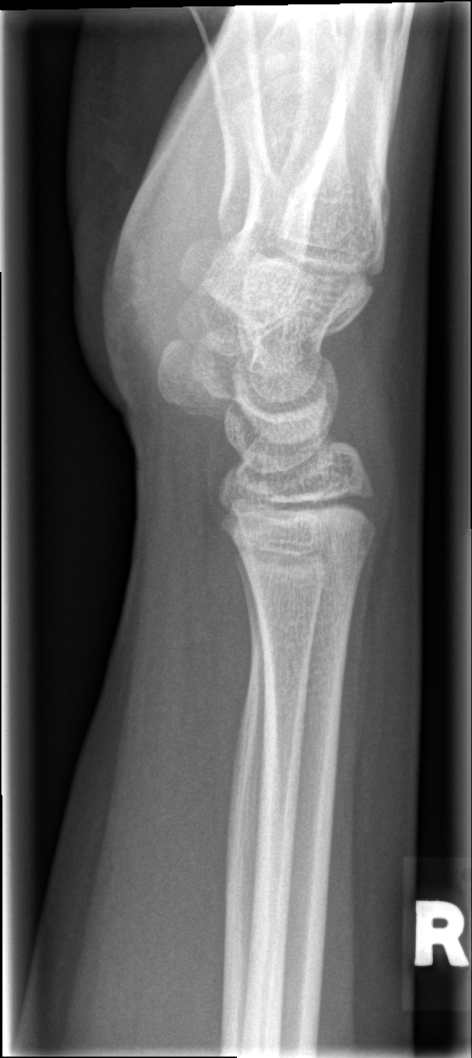 Lateral, Rt wrist radiograph, 11.3-year-old female
• No fracture bounding box.